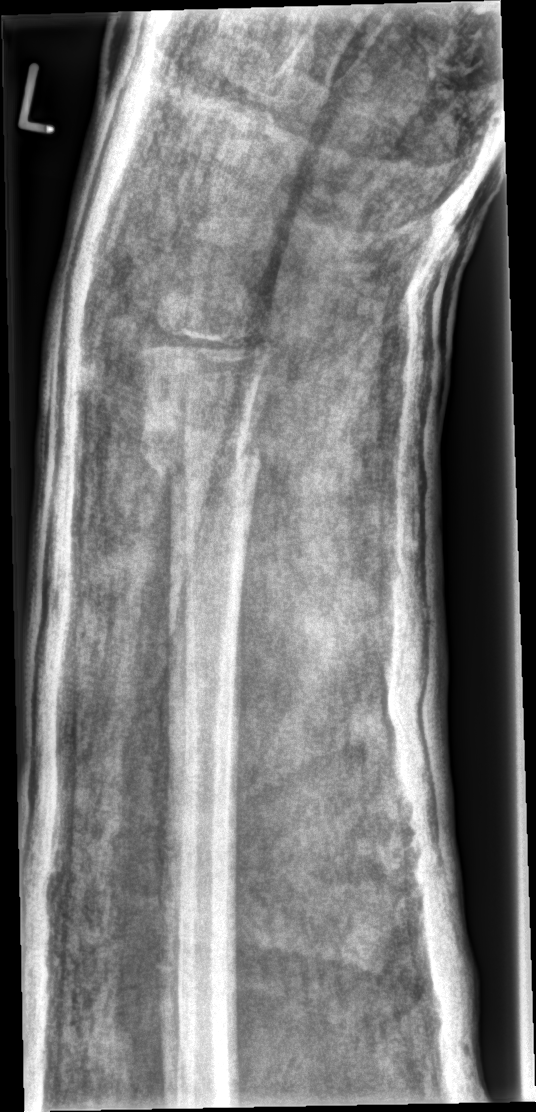

Lat projection, left wrist X-ray, 8.6-year-old boy
Fracture classified AO/OTA 23r-M/3.1; 23u-M/2.1. Fracture: [x1=140, y1=417, x2=263, y2=490].